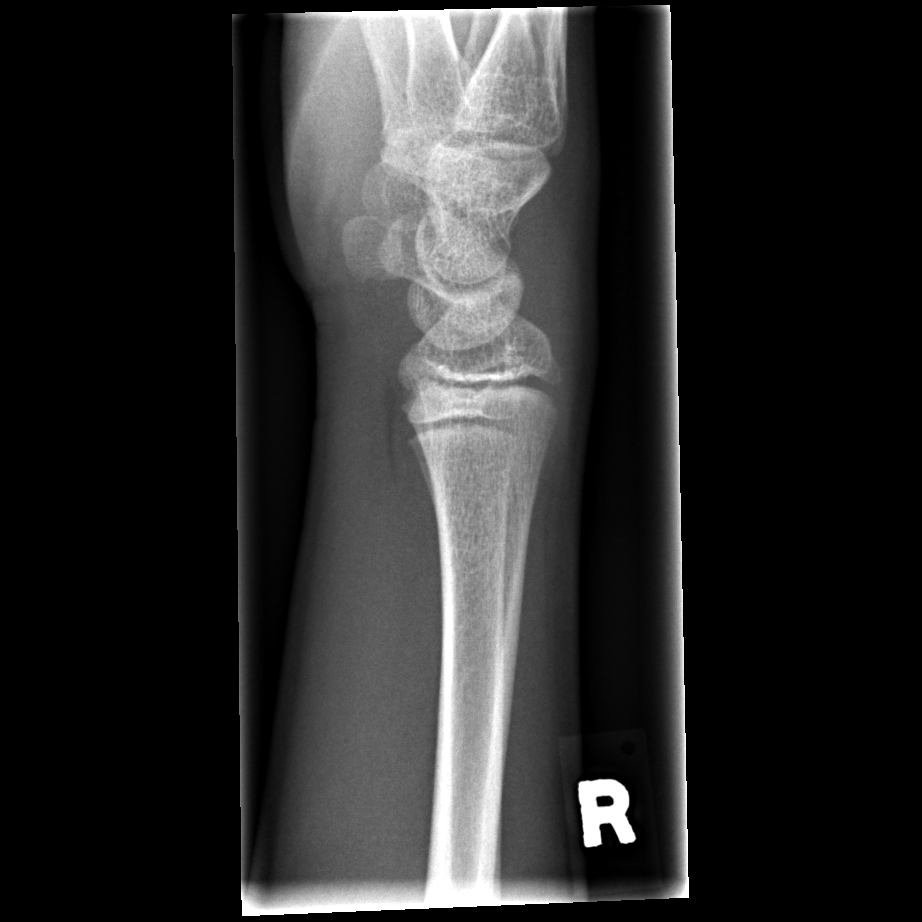

Lateral projection, right wrist plain film, 11.2y F —
No fracture annotation.